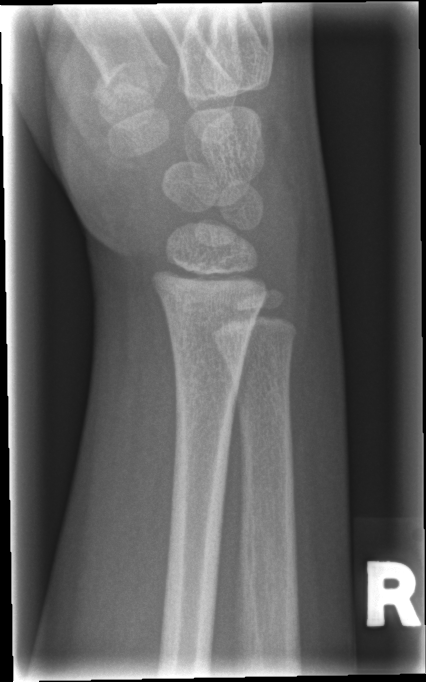
Rt wrist XR; lateral; 61.3 mm image width —
No fracture bounding box.